Rt plain radiograph of the wrist, AP, initial study, 449 by 714 pixels.

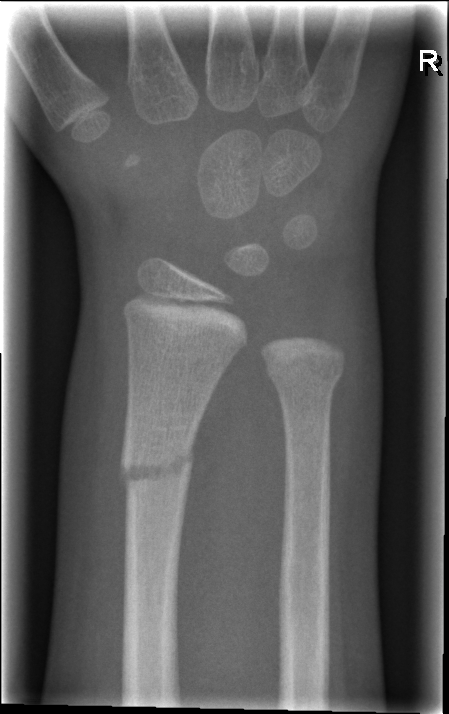
* Coordinates are [x1, y1, x2, y2] in image pixels.
* AO/OTA classification: 23r-M/3.1; 23u-M/2.1.
* Fractures — 112 419 209 513; 262 355 347 402.